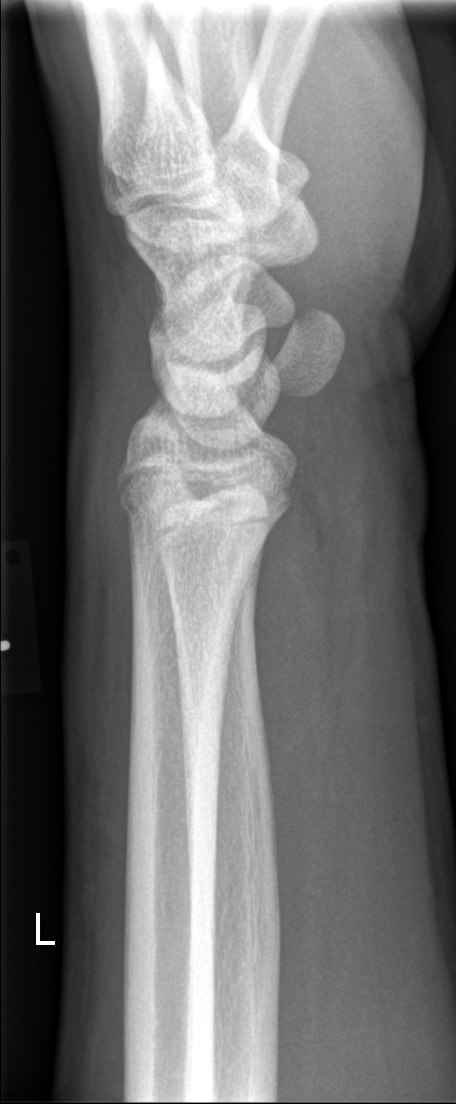

L plain radiograph of the wrist, lat view, pediatric patient (male, age 16.6), initial study, detector: Siemens:
Pixel coordinates, top-left origin, xyxy. Pronator sign identified at bbox(233, 399, 339, 895). AO/OTA classification: 23r-M/2.1. One fracture at bbox(111, 461, 285, 555).